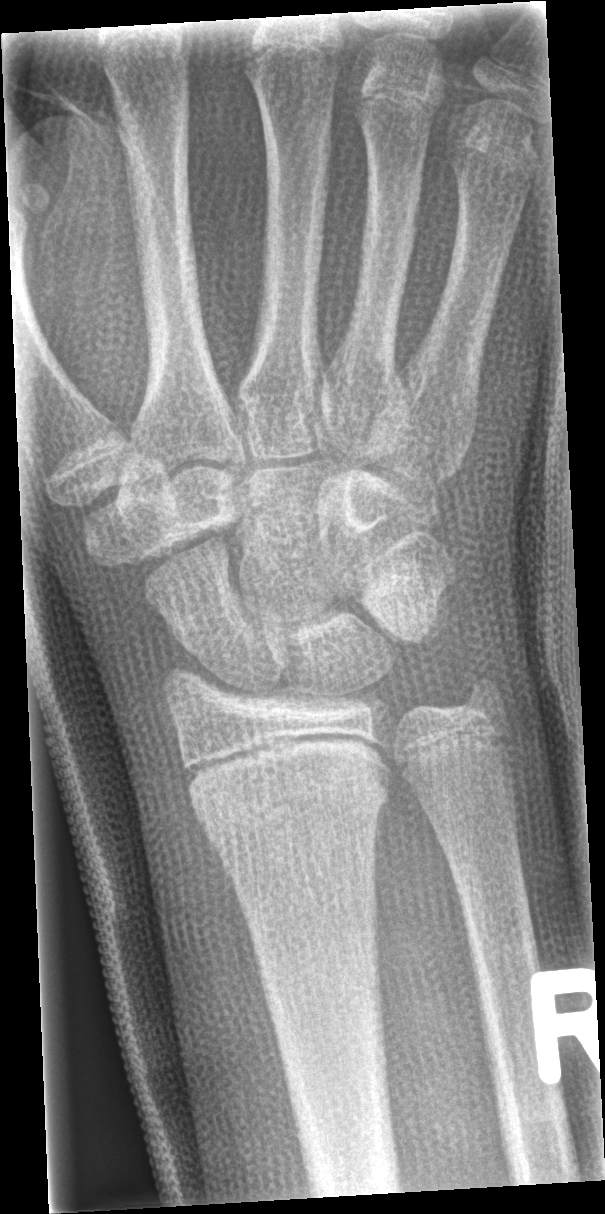 AP view · R wrist radiograph · in cast.
fracture = 193 743 393 850 | 452 662 512 722